Rt wrist X-ray · lateral view · 16.4-year-old female

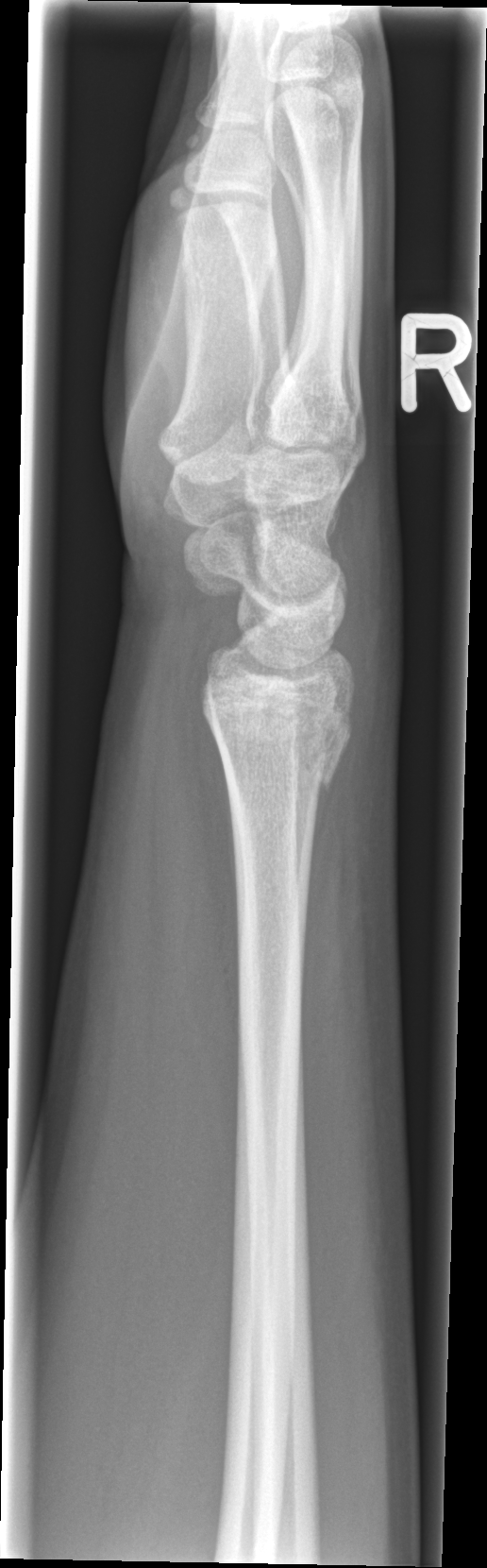
FINDINGS — (pixel coordinates, top-left origin, xyxy) Fx identified at 217,712,357,804. AO code 23r-E/2.1; 23u-E/7.